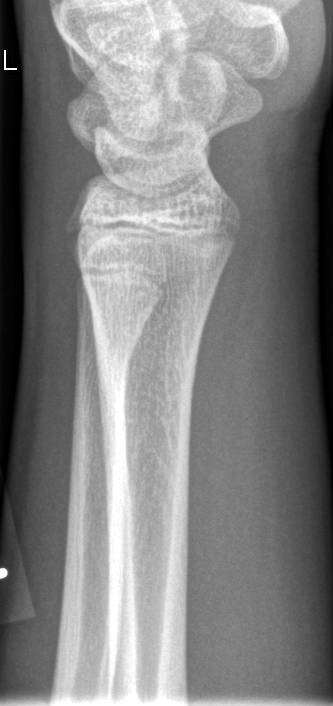
L wrist XR; lat projection; pediatric patient (male, age 16.5); presentation radiograph.
• No Fx annotated.